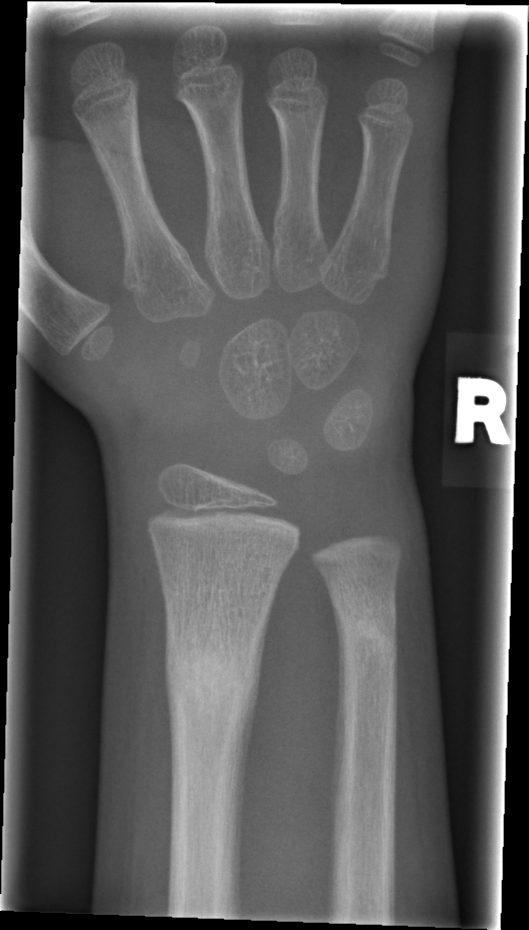 R wrist radiograph, PA/AP, age 5.8 y, male, follow-up study.
FINDINGS: AO/OTA classification: 23-M/2.1. Fracture identified at (165, 624, 262, 726), (332, 597, 403, 665).